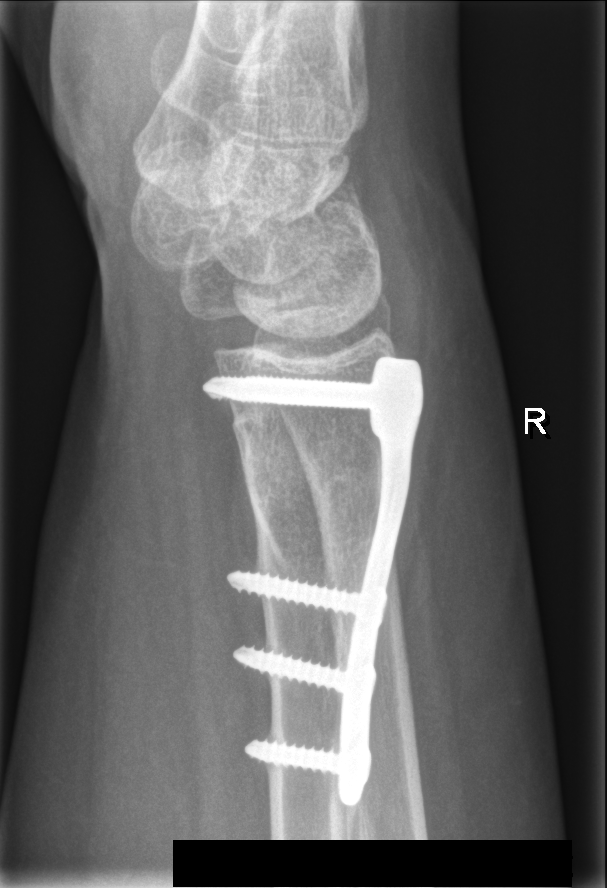

Lateral view | right wrist radiograph | pediatric patient (girl, age 16.1):
Q: Locate any hardware.
A: Metal: 217,358,418,797
Q: Is there a fracture?
A: Fx — 233,402,384,567